PA projection | L wrist X-ray | pediatric patient (male, age 10.4). 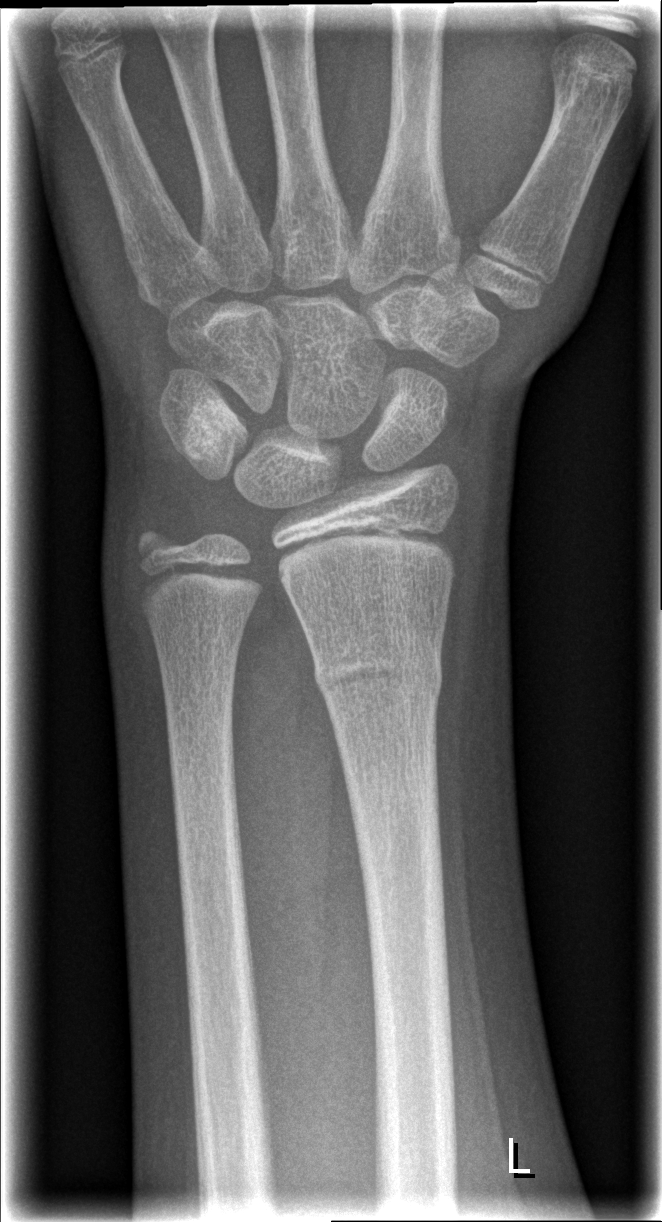
AO classification = 23r-M/2.1; 23u-E/7
Bone fracture = 2 @ (left=310, top=633, right=448, bottom=705), (left=127, top=515, right=194, bottom=575)